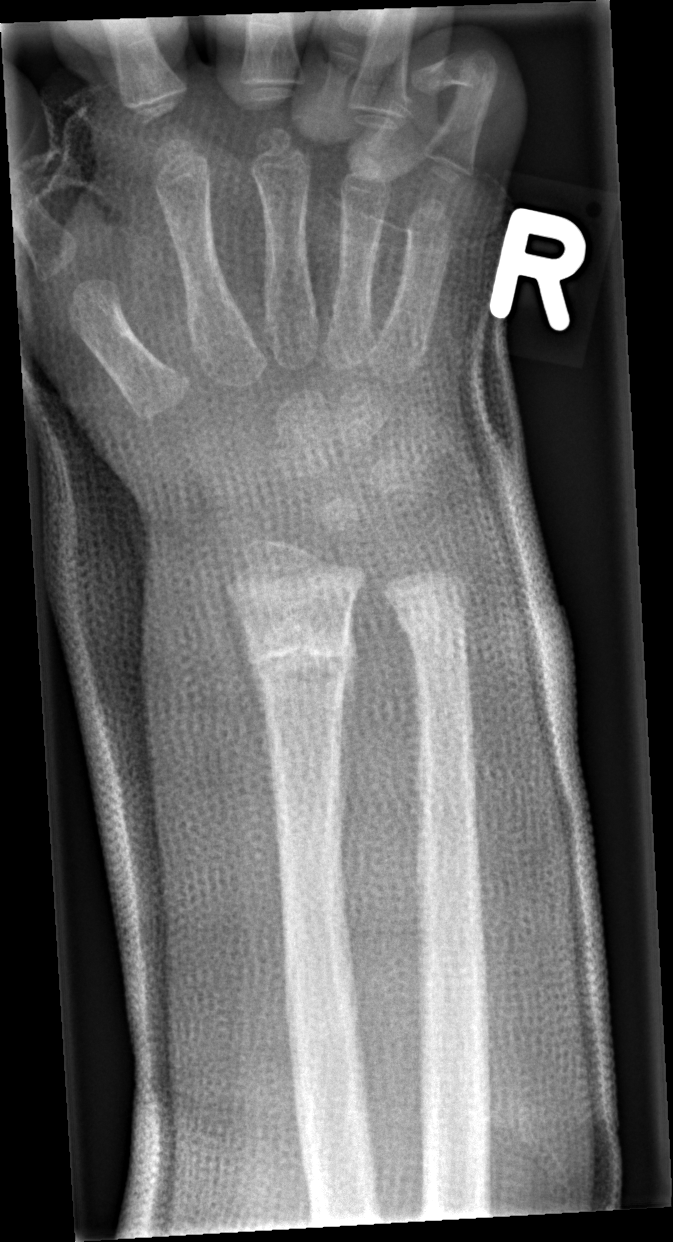 Rt wrist X-ray; PA/AP.
{
  "_coords": "pixel coordinates, top-left origin, xyxy",
  "fracture": "239 619 362 699 | 395 606 475 662",
  "ao": "23-M/3.1"
}